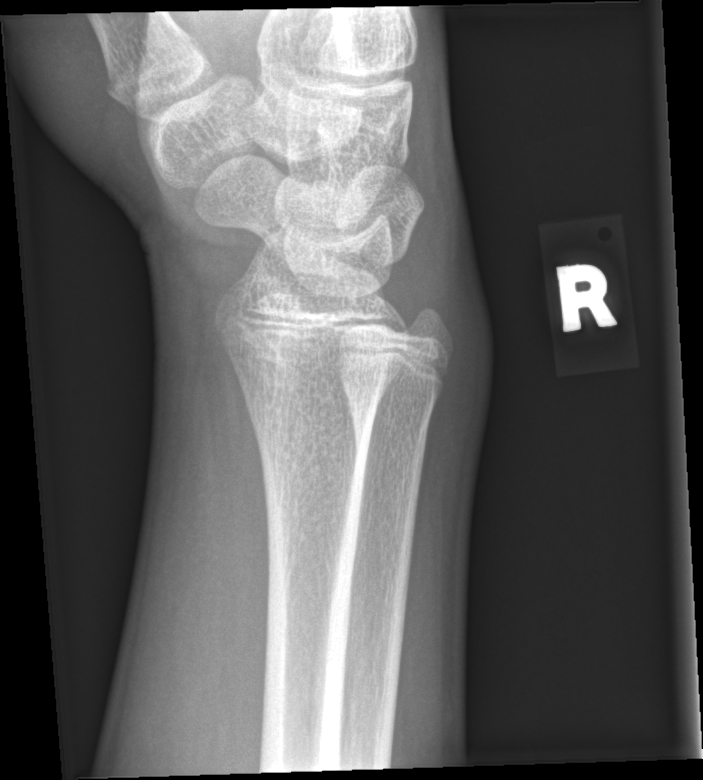
Lateral view, R wrist X-ray, detector: Siemens:
Fx: bbox(228, 334, 410, 424).
Fracture classified AO/OTA 23r-M/2.1.